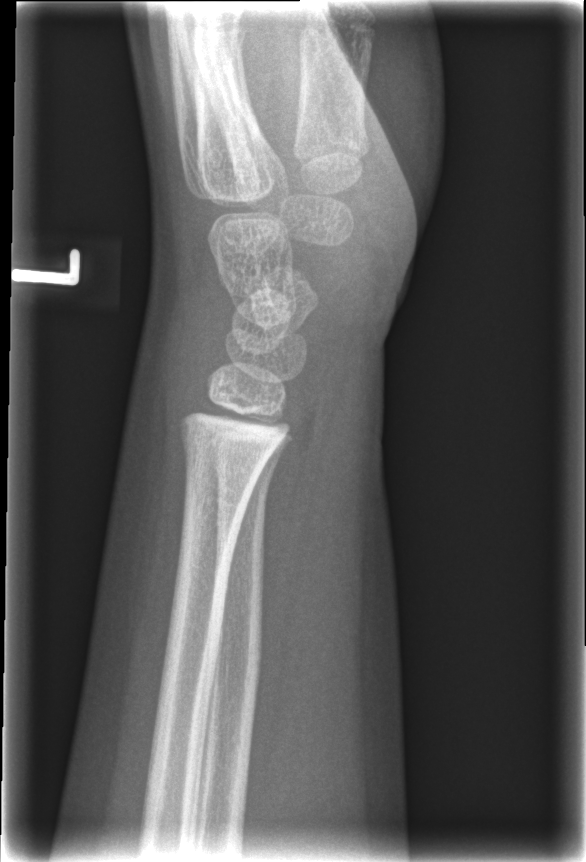 Lateral, L plain radiograph of the wrist, pediatric patient (boy, age 7.1) —
- Fx: none.